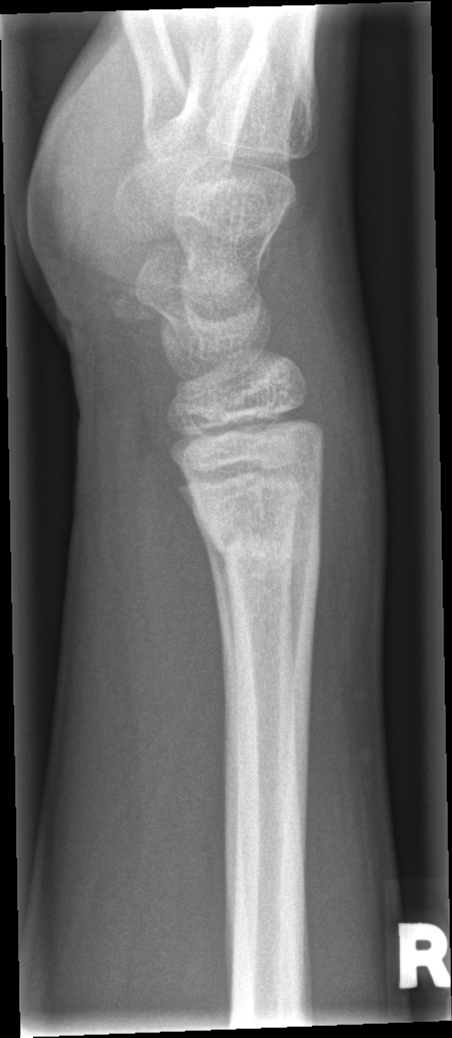

Lat projection | right pediatric wrist radiograph | age 11.6 y, male | 452x1038
* Boxes as x1,y1,x2,y2 (top-left / bottom-right, pixel units).
* Decreased bone density (osteopenia).
* Fx — [x1=195, y1=523, x2=330, y2=575].
* AO code 23r-M/3.1.